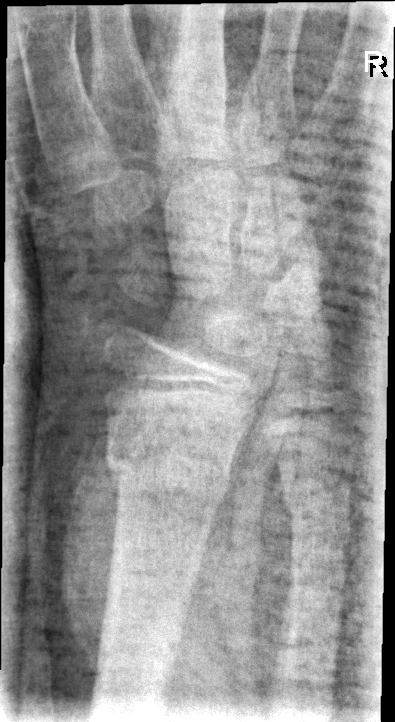

Right pediatric wrist radiograph, AP projection, 7.1-year-old girl, subsequent exam, in cast
Two Fx at 99,436,235,511 | 276,466,355,526.